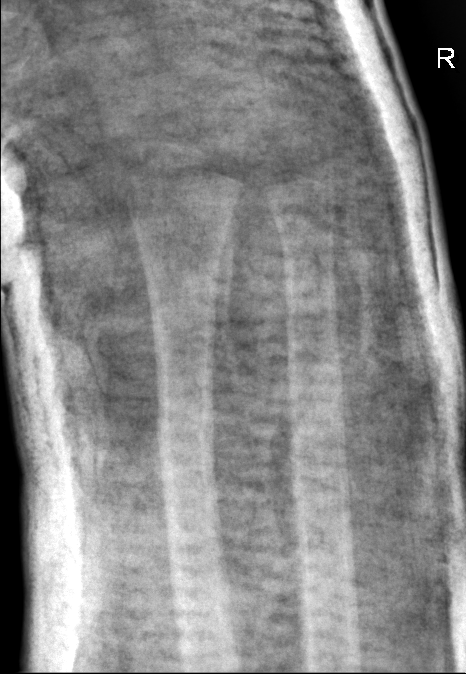

Right wrist radiograph · frontal projection · pediatric patient (male, age 3.2) · subsequent exam · in cast
Q: What is the AO/OTA classification?
A: AO code 22-D/2.1
Q: Any fracture seen?
A: Fx: present but not clearly seen in this view